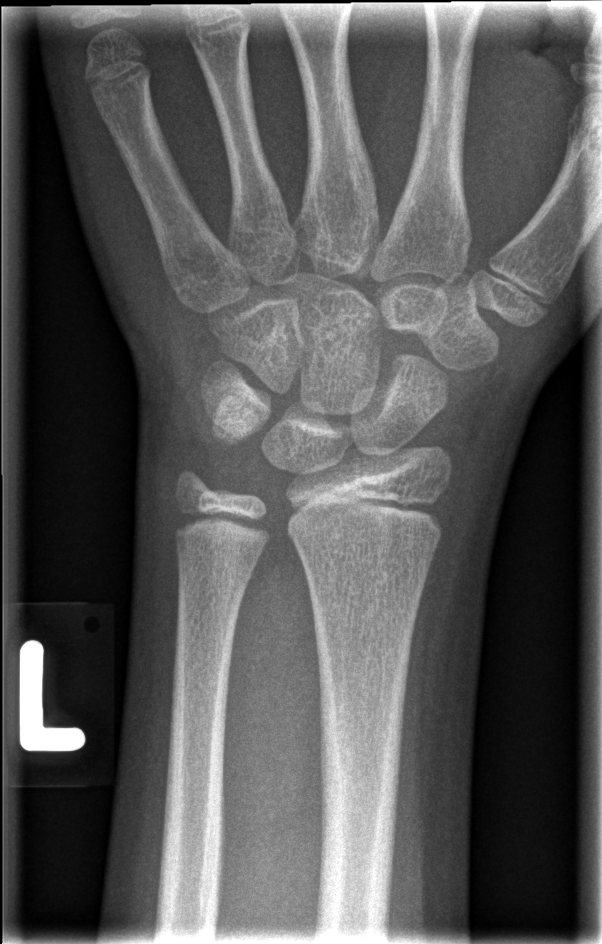 Left wrist XR; AP projection; age 9.8 y, female; detector: Siemens; 86.7 mm image width:
No fracture labeled.